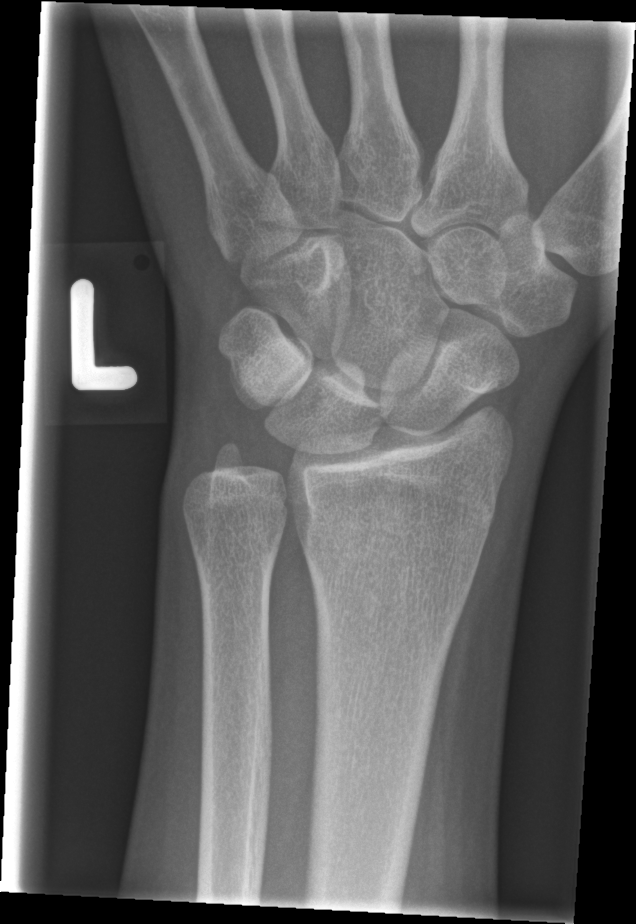 Frontal, left wrist XR, age 17.7 y, girl, image width 91.6 mm
Findings: No Fx annotated.